PA view · Rt wrist XR · cast present — 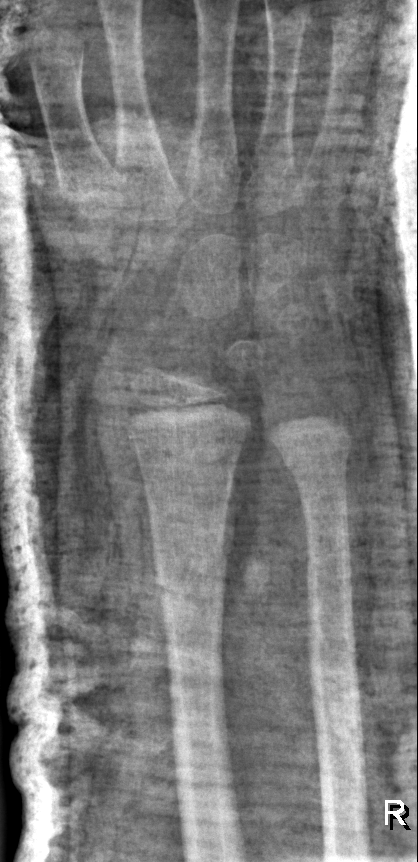 (bounding boxes in image-pixel xyxy)
AO/OTA: 23r-M/3.1; 23u-M/2.1
Fracture: 2 @ (left=140, top=550, right=239, bottom=634), (left=278, top=439, right=359, bottom=477)